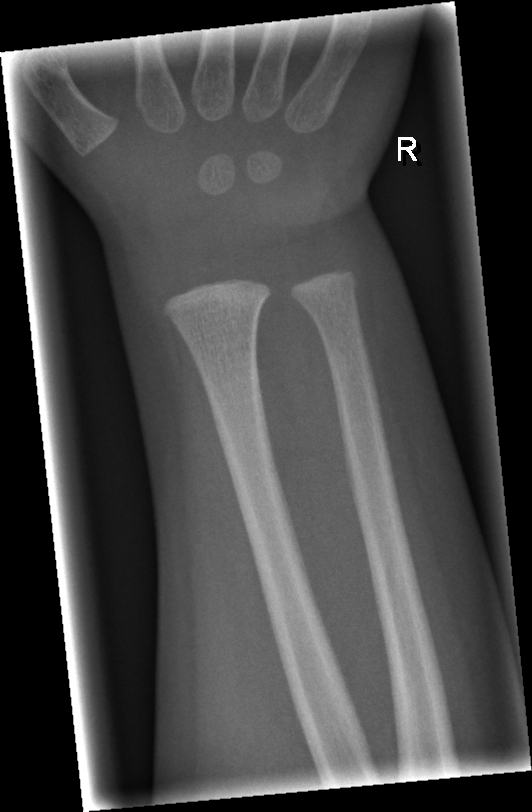 Frontal view; right wrist radiograph; age 3 y, boy; presentation radiograph; equivocal findings.
Fx present but not clearly seen in this view.